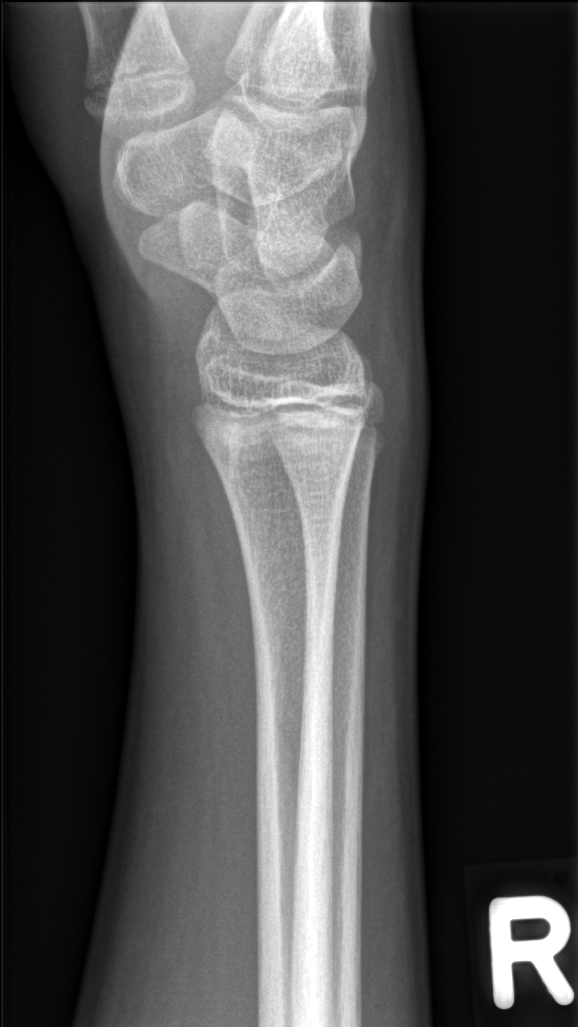

Lateral, right wrist plain film, 14.9y M.
Q: Is there a fracture?
A: Fx: none